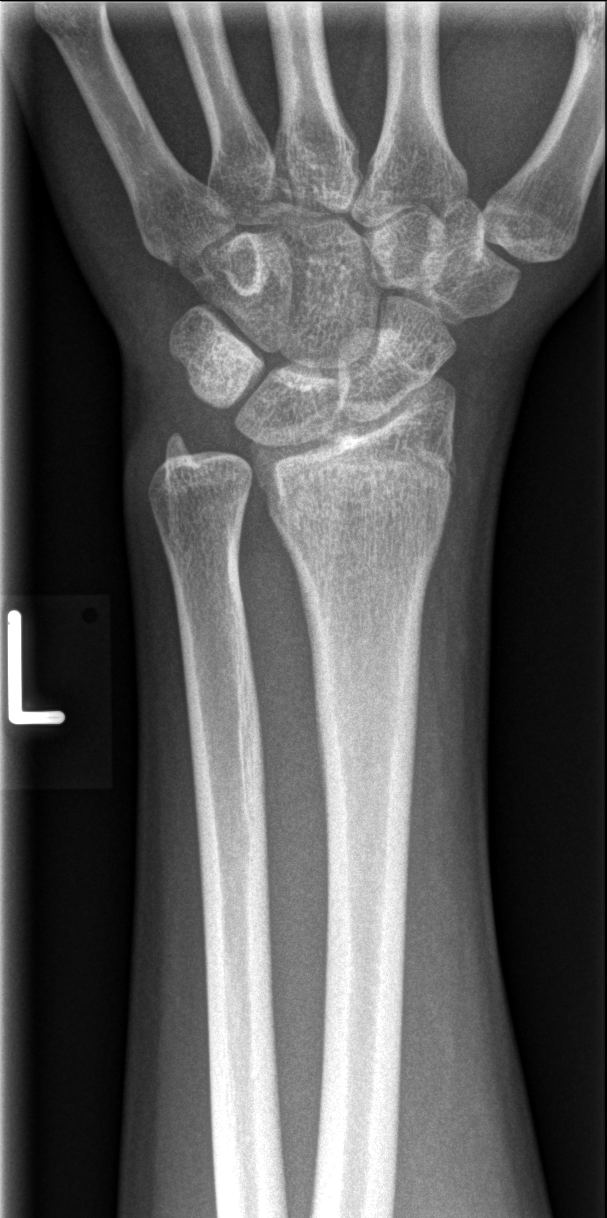

Frontal view; left wrist X-ray; acquired on Siemens
- Fx: none.